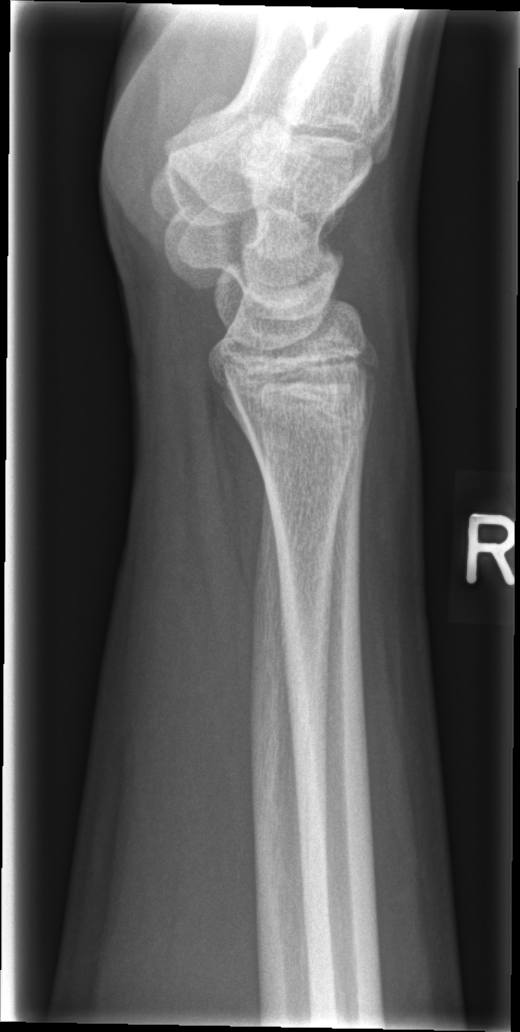
Right wrist radiograph, lat projection, girl, 15.1 yo, presentation radiograph, image size 520x1032
fracture = none labeled